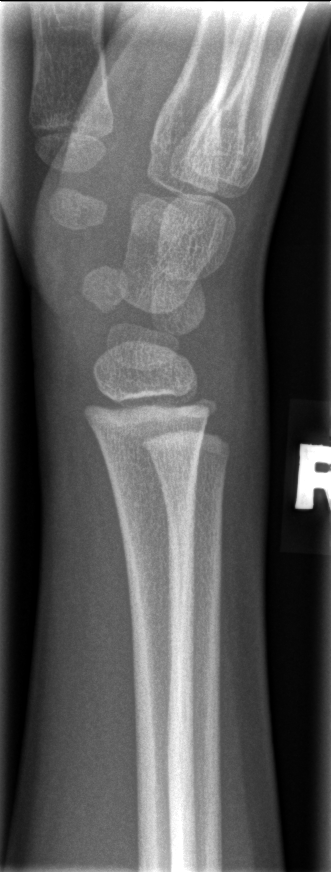
Right wrist plain film | lat view | 7.5-year-old boy | 331x872
FINDINGS — Fx: none.